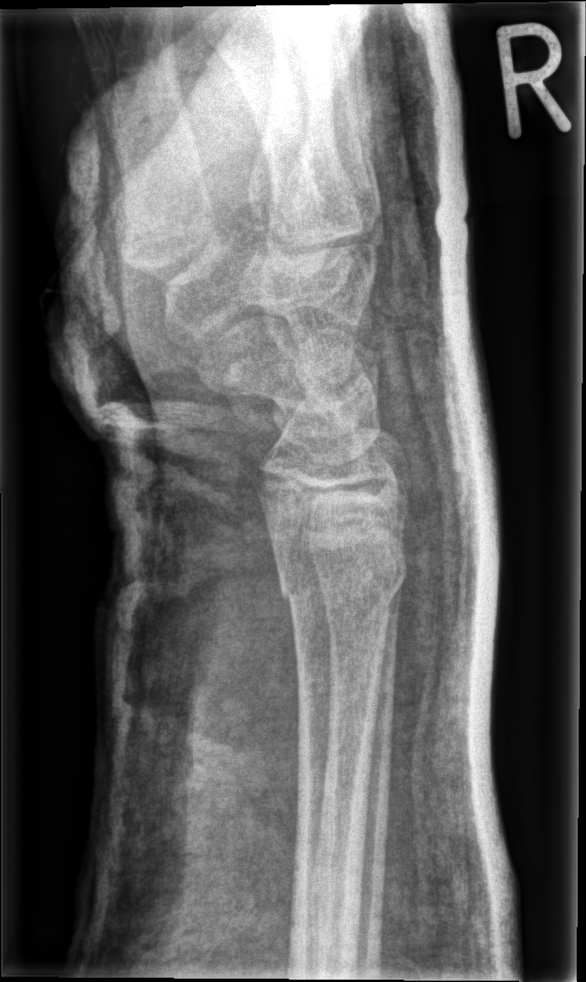

Lateral projection · right plain radiograph of the wrist · age 12.9 y, female · follow-up · cast in situ —
FINDINGS — Fracture: [x1=274, y1=529, x2=411, y2=605]. AO code 23r-M/3.1; 23u-E/7.